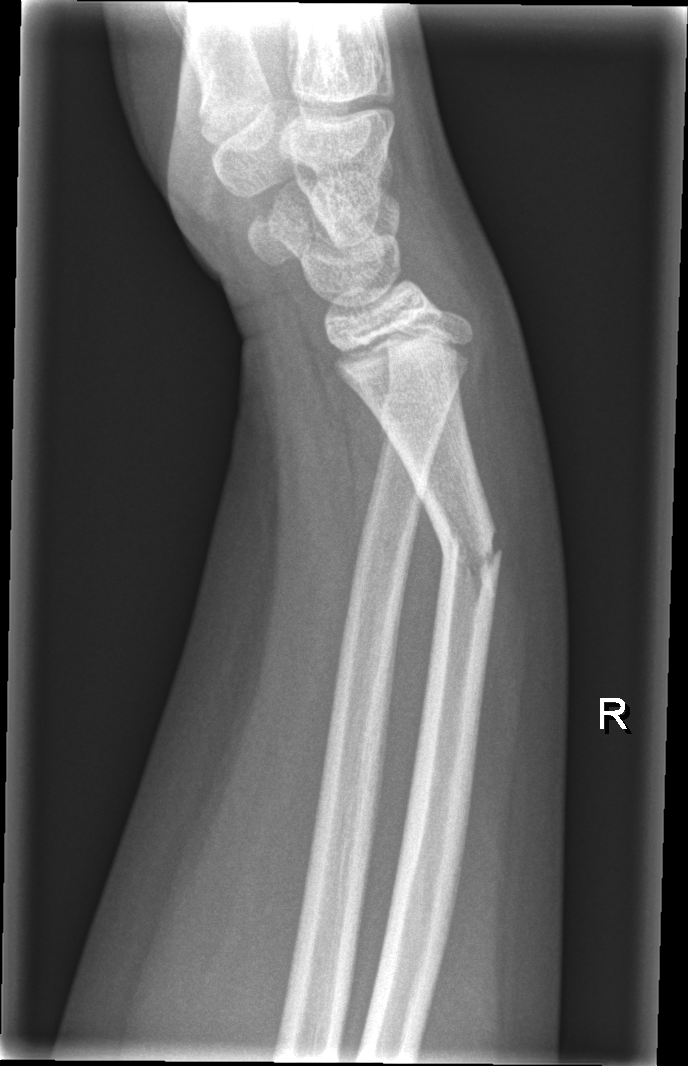
Lateral view · Rt wrist radiograph · age 10.6 y, girl
Fracture identified at [431, 506, 507, 610], [376, 386, 455, 458].